Lat view · Lt pediatric wrist radiograph · acquired on Siemens · 100.7 mm image width · 699x1030.

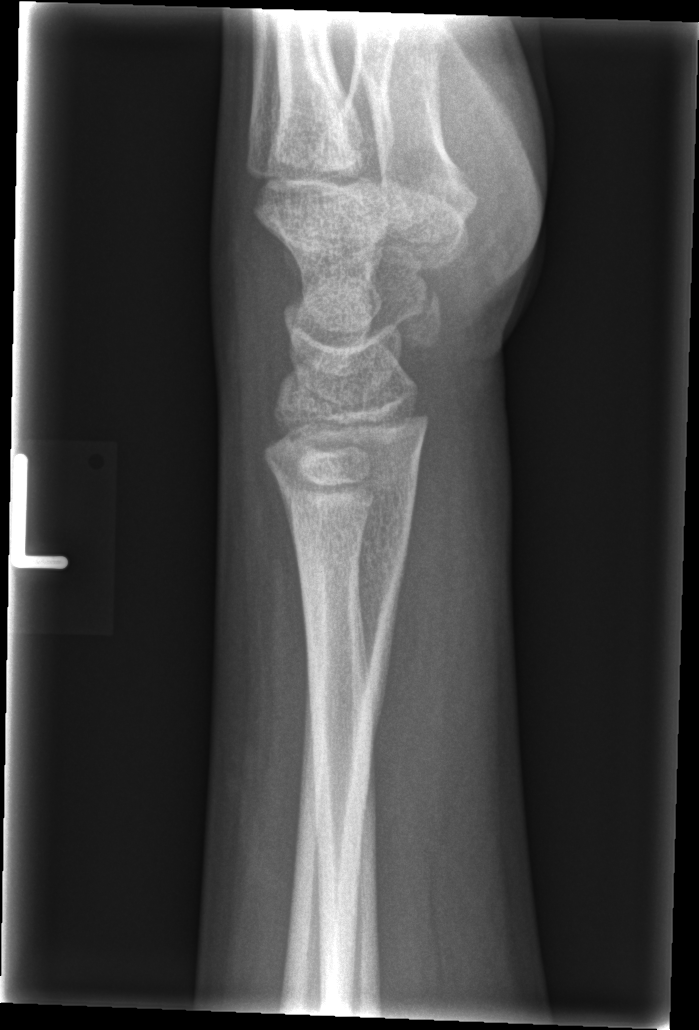
AO/OTA: 23r-M/2.1
Fx: 1 @ [270, 455, 431, 680]